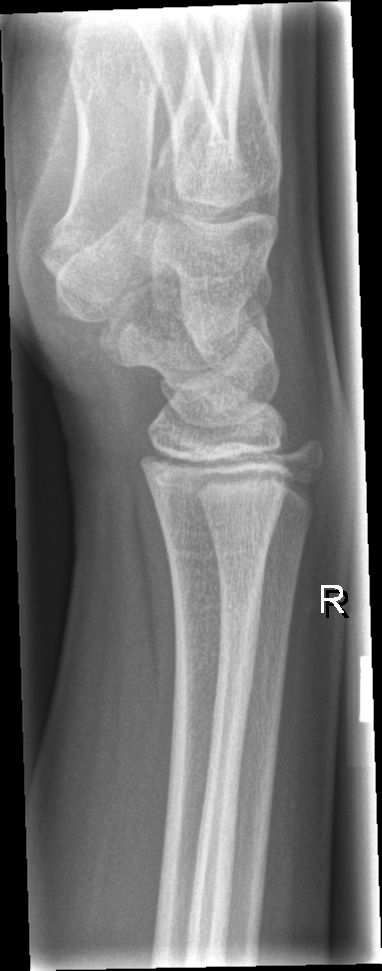
Lateral projection, right plain radiograph of the wrist, 13.2y M, index exam, 382x971:
• No fracture bounding box.